Rt plain radiograph of the wrist, frontal projection 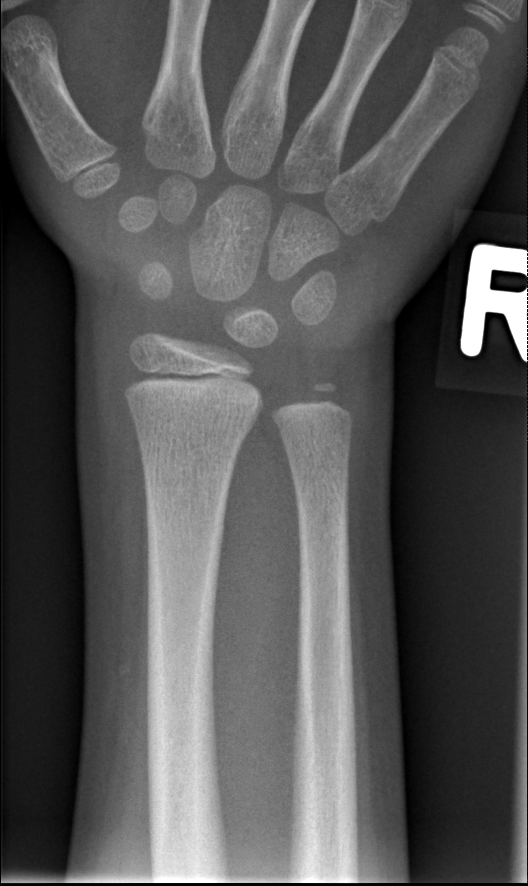
fracture: present but not clearly seen in this view
ao: 23r-M/2.1